Posteroanterior projection | R plain radiograph of the wrist | acquired on Siemens:

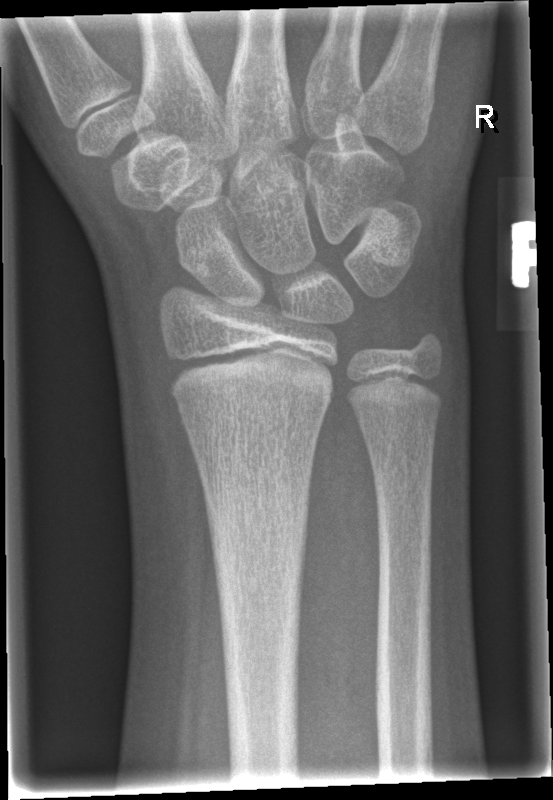

Fracture present but not clearly seen in this view.
AO/OTA classification: 23r-M/2.1.